Left pediatric wrist radiograph | lat view | 6.4y M — 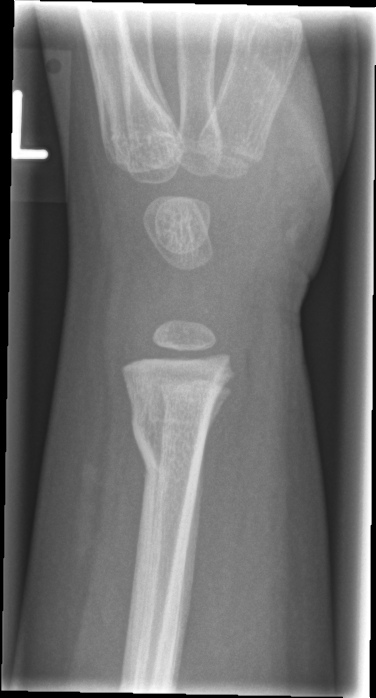

(boxes as x1,y1,x2,y2 (top-left / bottom-right, pixel units))
bone fracture: 128 404 208 477 | 156 375 230 430